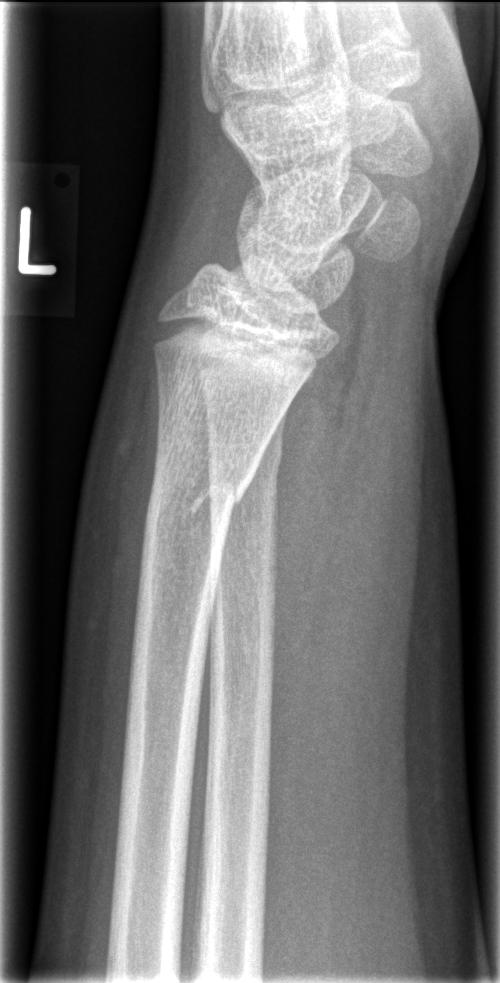
Lt wrist plain film · lateral projection · girl, 10.1 yo:
- Soft-tissue swelling: 303,308,443,632.
- Fractures — 137,477,246,537 | 204,437,289,499.